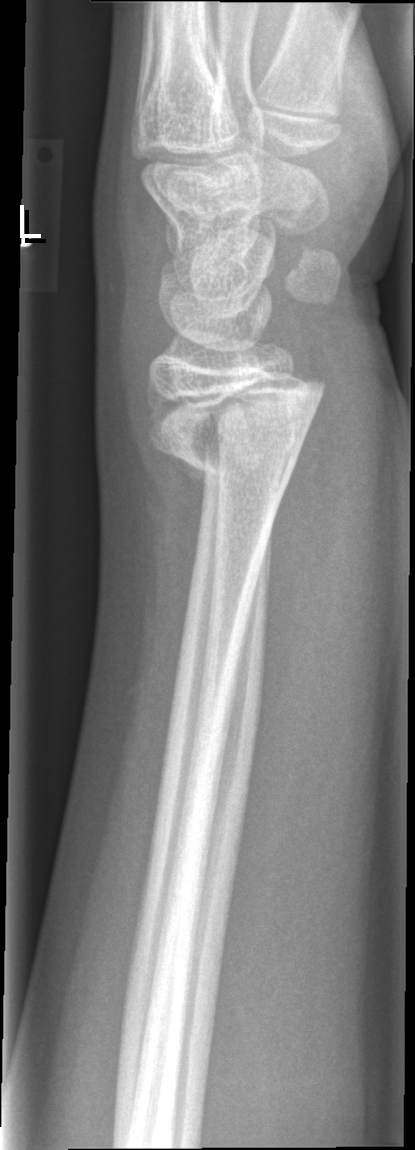

Lt wrist plain film | lat projection.
* Coordinates are [x1, y1, x2, y2] in image pixels.
* Fx: 143,374,329,496.
* AO/OTA classification: 23r-E/2.1; 23u-E/7.
* One pronator quadratus fat-pad sign at 250,347,357,731.